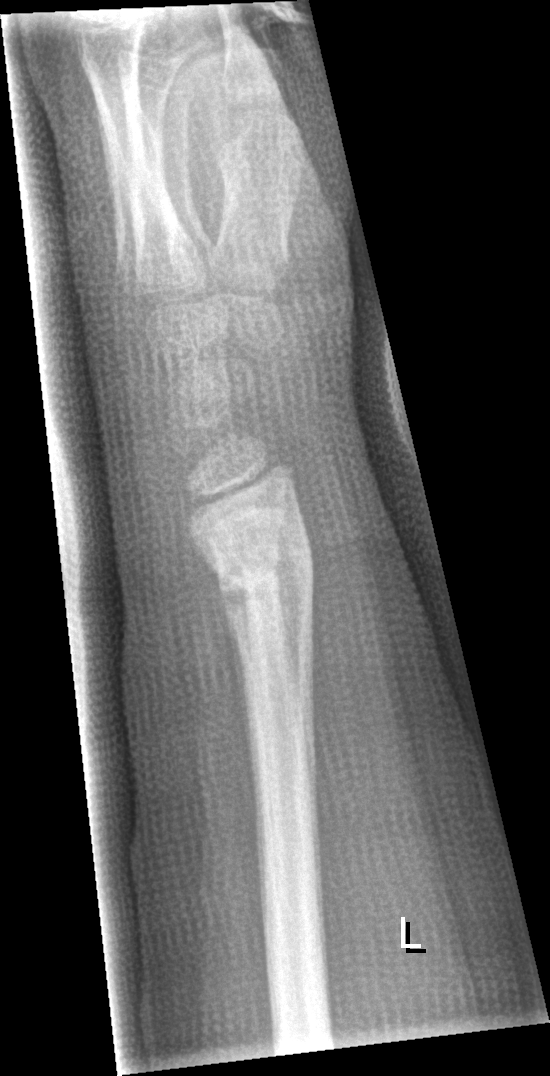 Lateral · Lt wrist plain film · age 6.5 y, girl
Findings: (pixel coordinates, top-left origin, xyxy) Fx — <202,528>-<320,630>. AO/OTA classification: 23-M/3.1.